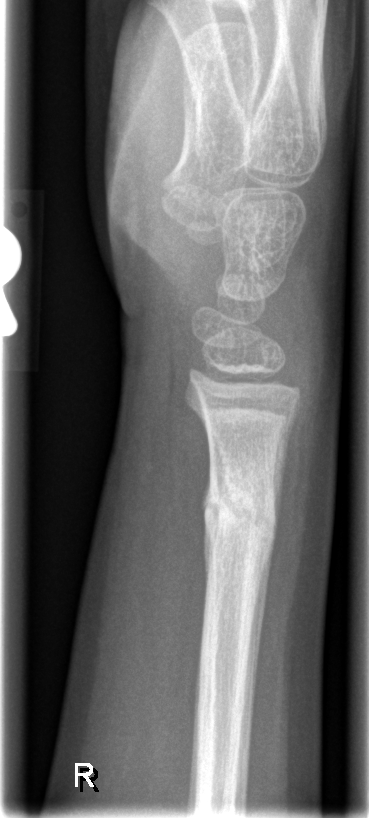 Lateral · right wrist radiograph · 7.1y M · image width 53.1 mm.
- Fracture classified AO/OTA 23-M/3.1.
- Fracture identified at 202 472 279 550.